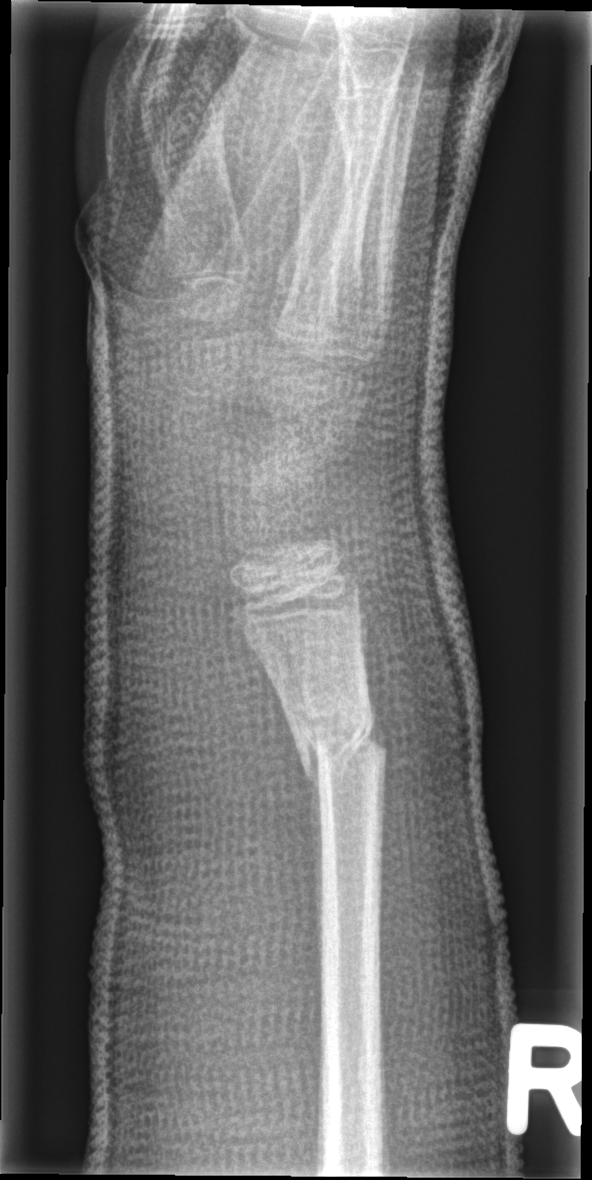
Right wrist radiograph · lat · pediatric patient (boy, age 9.5) · imaged through cast · image width 85.2 mm —
Fx — 282,700,389,784.
Two periosteal thickening at 306,745,323,948
  368,699,388,748.
AO/OTA classification: 23-M/3.1.